Lateral view; L wrist X-ray; 41.8 mm image width — 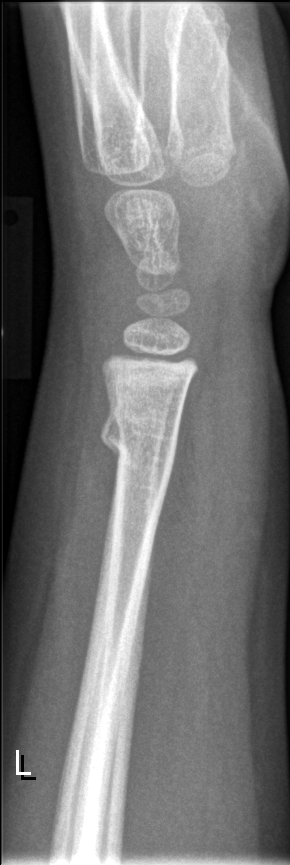 (bounding boxes in image-pixel xyxy)
Bone fracture = 1 @ 99,402,180,481
Positive pronator fat-pad sign = 1 @ 137,373,229,708